Right wrist X-ray; PA/AP —

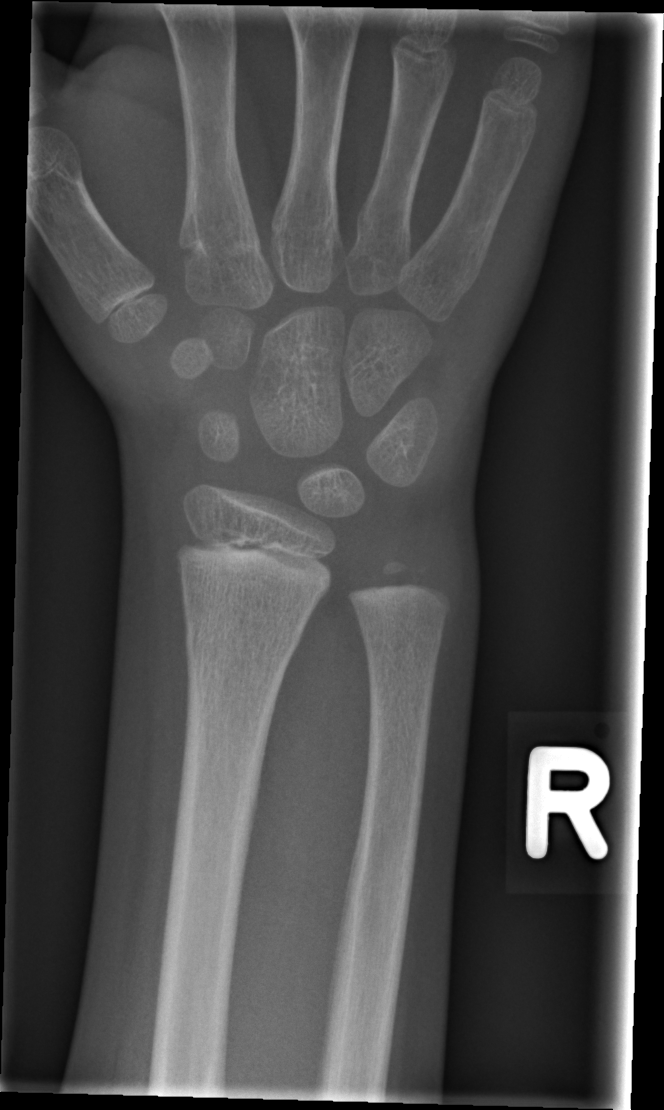
Bone fracture: 2 @ 180 614 306 669; 356 617 448 664